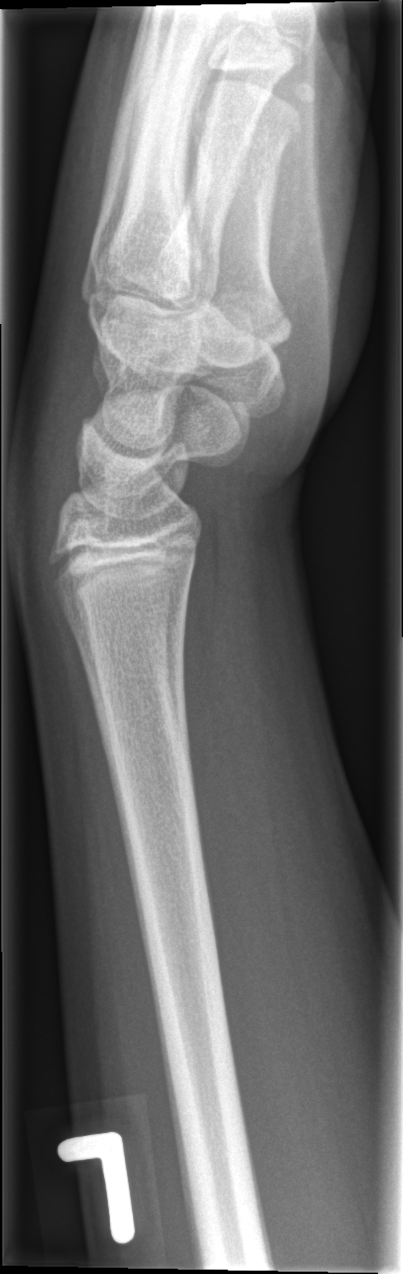 Lt wrist X-ray, lat, index exam —
{
  "fracture": "none labeled"
}